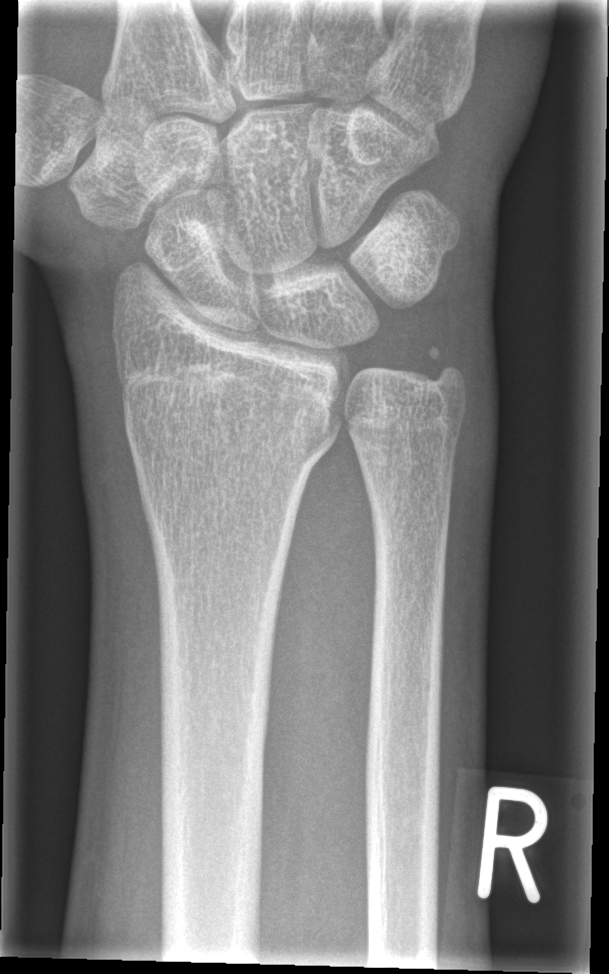 Right plain radiograph of the wrist; PA/AP; 15.6y M; initial study; image size 609x974.
(coordinates are [x1, y1, x2, y2] in image pixels)
fracture = 2 @ <119,389>-<335,486> <418,338>-<477,399>